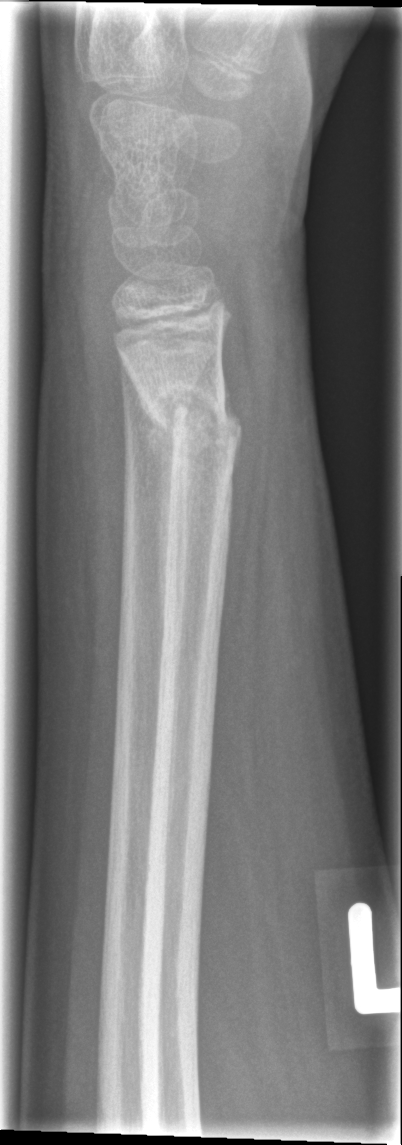 Left pediatric wrist radiograph · lat · image width 57.9 mm —
* One Fx at [x1=136, y1=379, x2=246, y2=462].
* Two periosteal new bone at [x1=126, y1=364, x2=178, y2=682]; [x1=221, y1=365, x2=243, y2=483].
* AO/OTA classification: 23r-M/3.1.